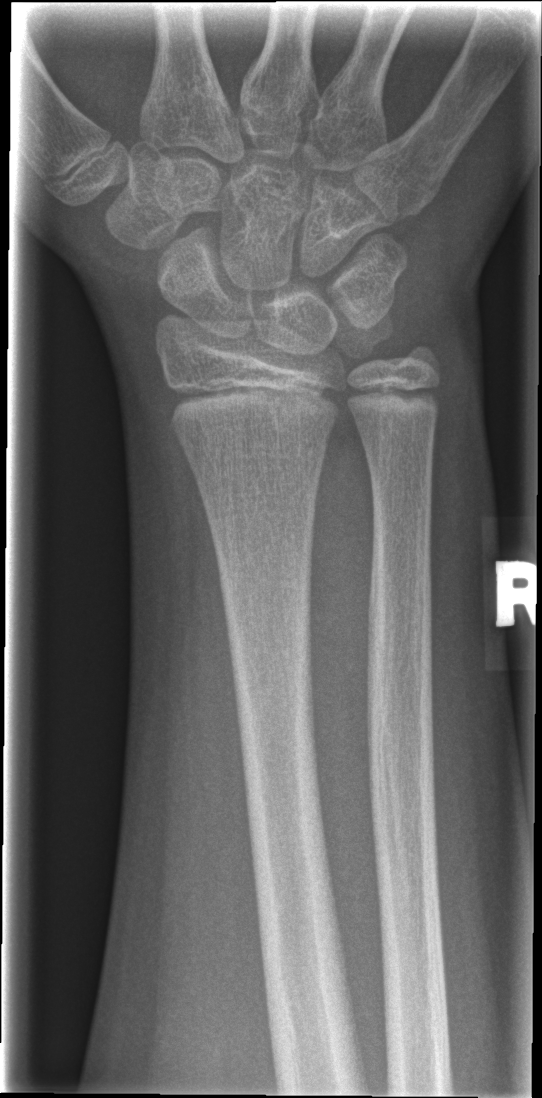 PA/AP view · right wrist XR · age 9.4 y, female · image width 78.0 mm · 542 x 1098 px:
Fx = none labeled